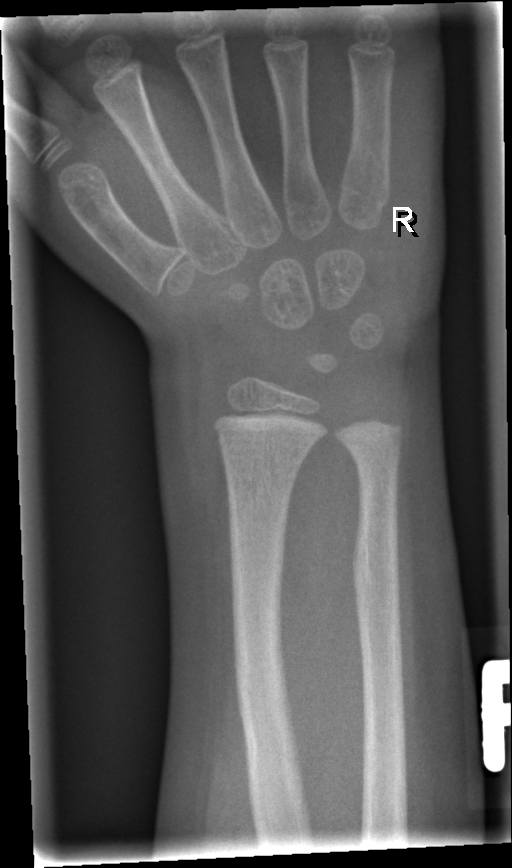
PA/AP, right wrist radiograph, age 3 y, female, index exam:
bone fracture = none labeled